Lateral projection · left wrist X-ray · imaged through cast — 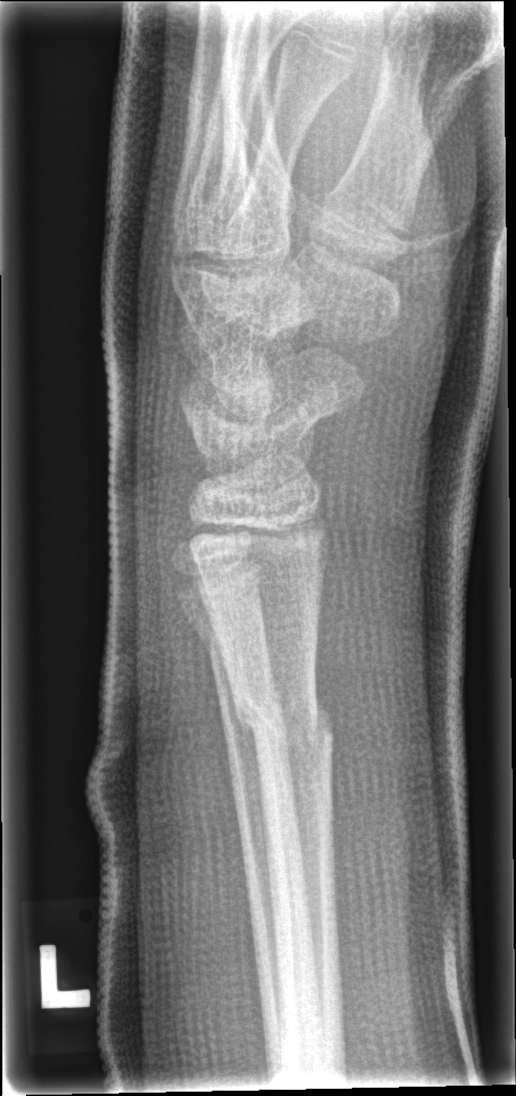
Boxes as x1,y1,x2,y2 (top-left / bottom-right, pixel units).
Bone fractures — [x1=229, y1=687, x2=338, y2=756], [x1=192, y1=606, x2=271, y2=661].